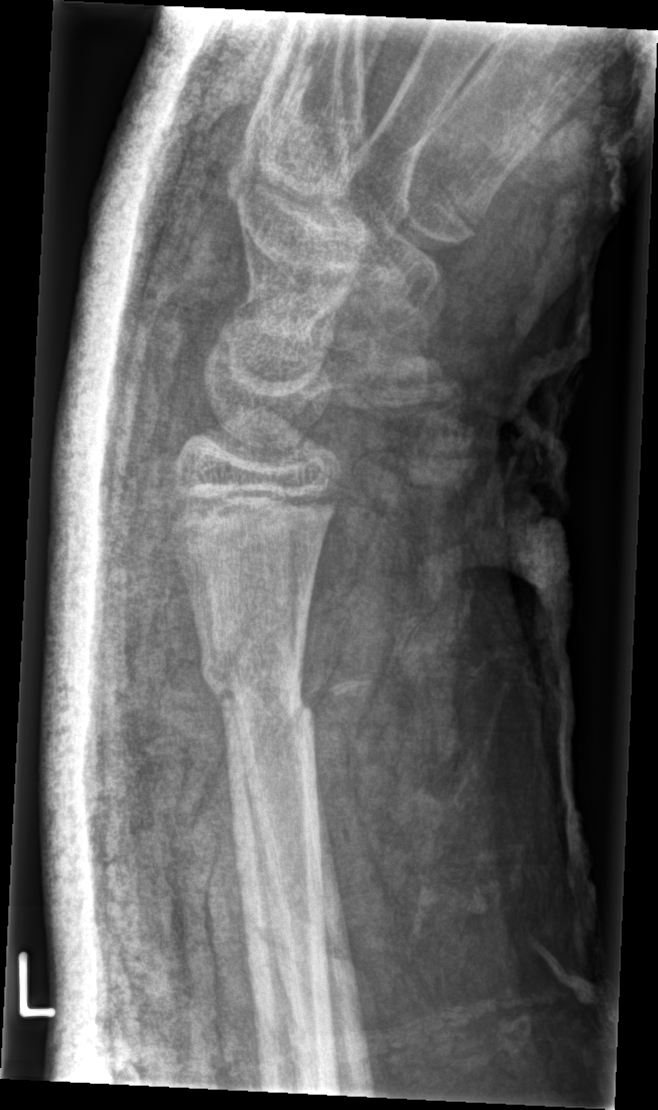

Left wrist plain film; lat; 12y M; follow-up; cast present; detector: Siemens —
- Coordinates are [x1, y1, x2, y2] in image pixels.
- Fracture classified AO/OTA 23-M/3.1.
- Fx: <195,616>-<318,729>.